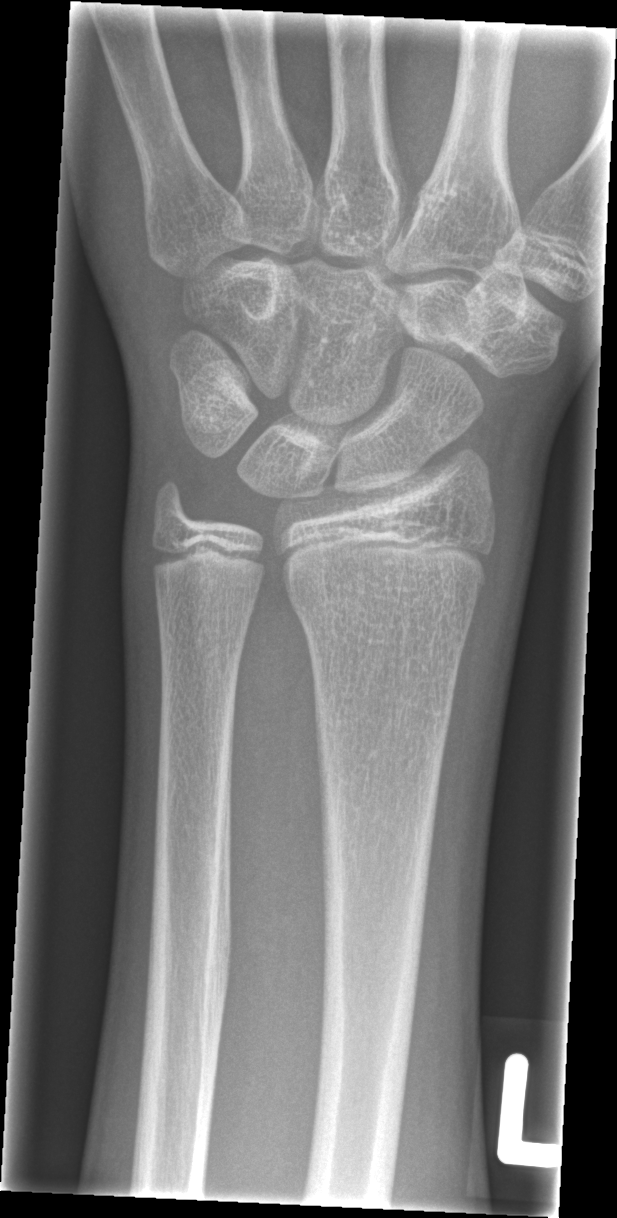 Left plain radiograph of the wrist; PA projection; age 15.7 y, male; 617 x 1218 px:
{
  "ao": "23r-M/2.1",
  "fracture": "present but not clearly seen in this view"
}